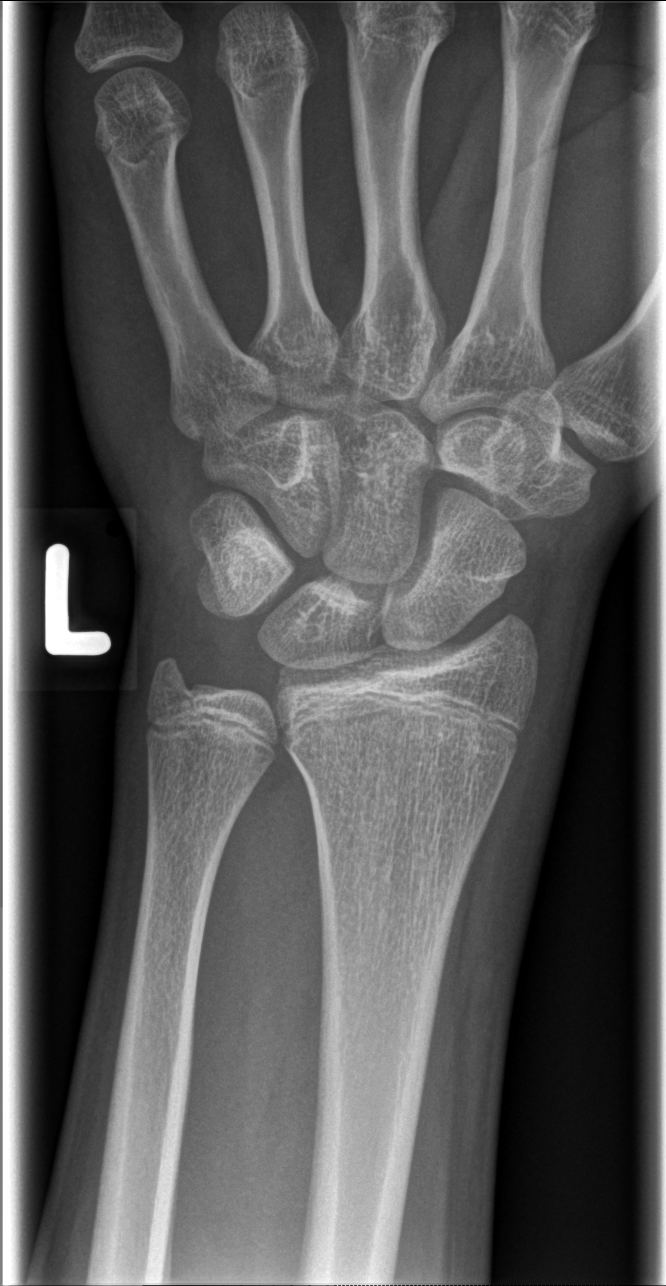
Frontal; left wrist plain radiograph of the wrist; pediatric patient (male, age 15.4):
{"ao": "23r-M/2.1", "fracture": "present but not clearly seen in this view"}